Lateral view | left wrist plain radiograph of the wrist | 11-year-old male | in cast.

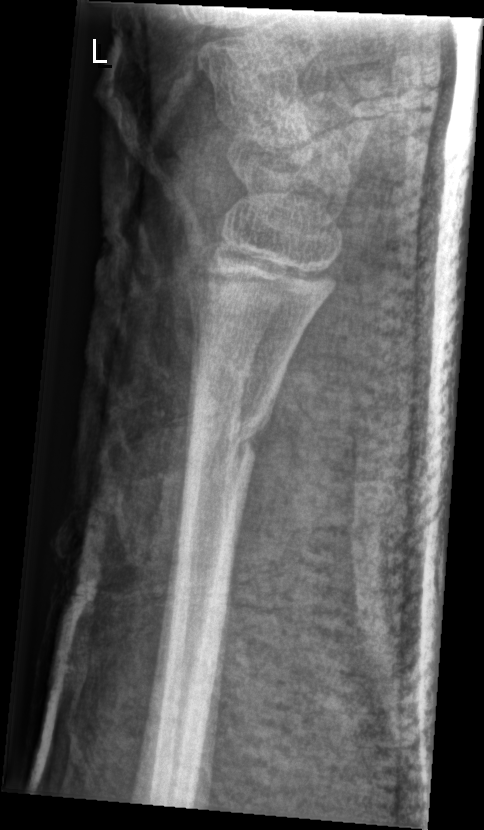 Fracture: 1 @ (177, 400, 275, 482)